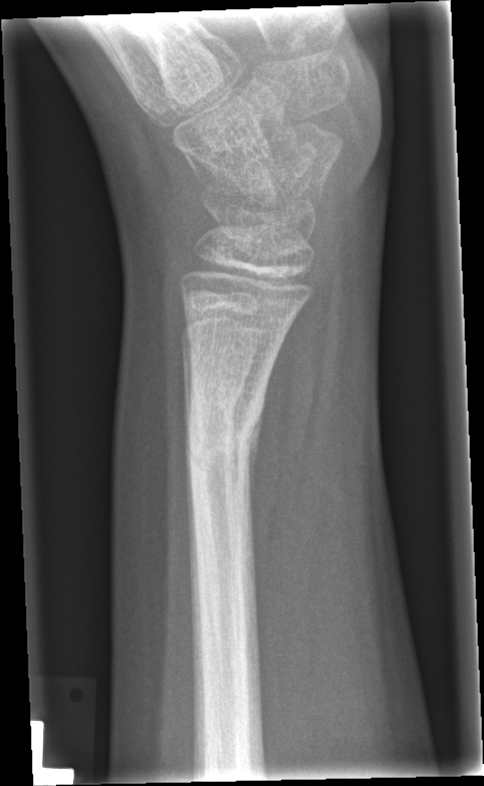

Lat view; L plain radiograph of the wrist; age 11 y, male:
(boxes as x1,y1,x2,y2 (top-left / bottom-right, pixel units))
bone fracture = 1 @ [183, 386, 266, 494]
osteopenia = present
AO classification = 23r-M/3.1; 23u-M/2.1
periosteal reaction = [246, 410, 262, 519]